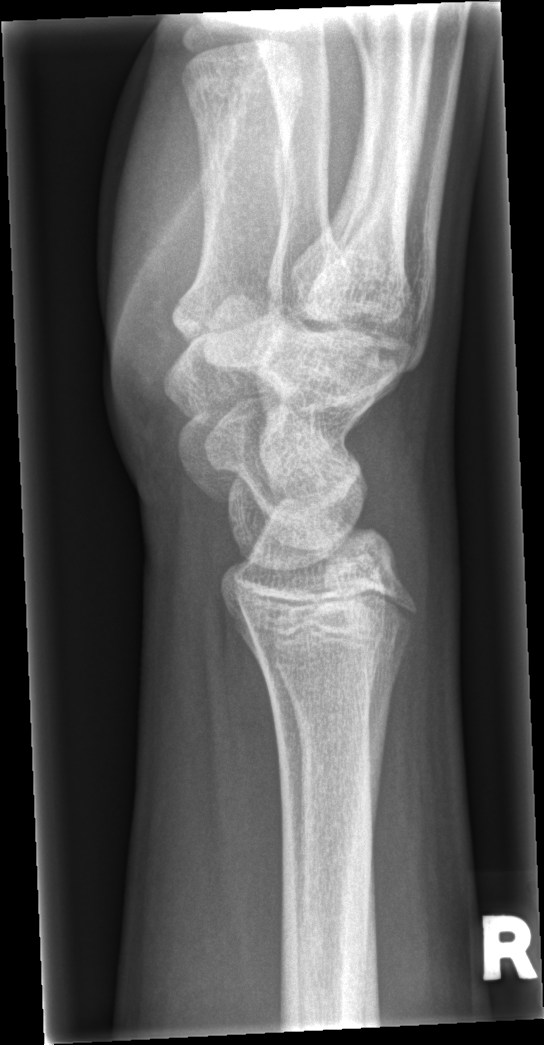 Lat view | R pediatric wrist radiograph | male, 12.9 yo | Siemens | 544x1045
Bone fracture = present but not clearly seen in this view